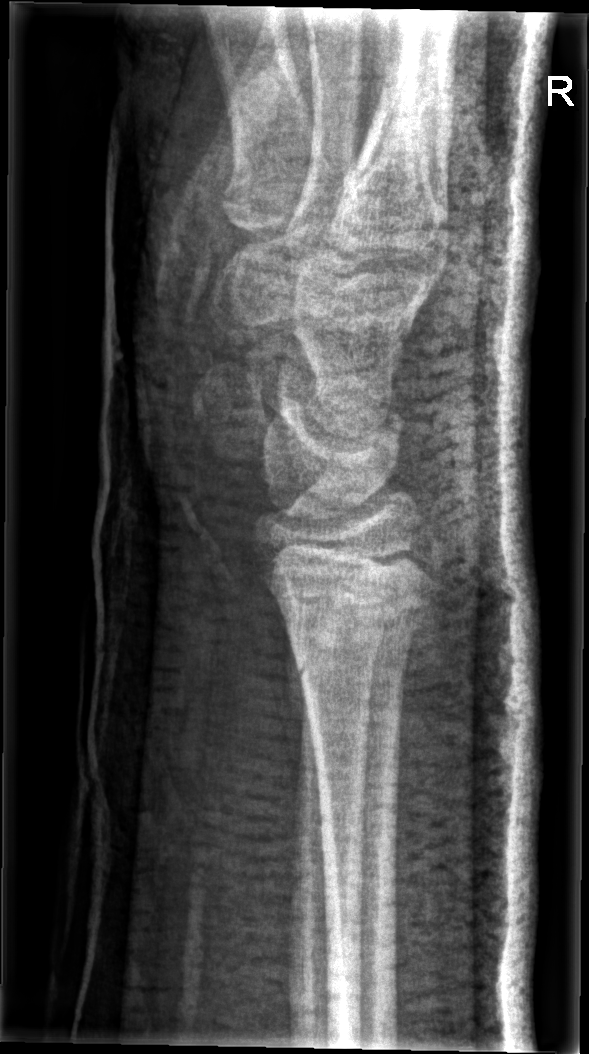 R wrist plain film | lateral view | in cast:
Fx = 1 @ [280, 570, 431, 677]
AO classification = 23r-M/2.1; 23u-E/7